Lt wrist radiograph · PA view · 4.7y F · image width 74.6 mm.

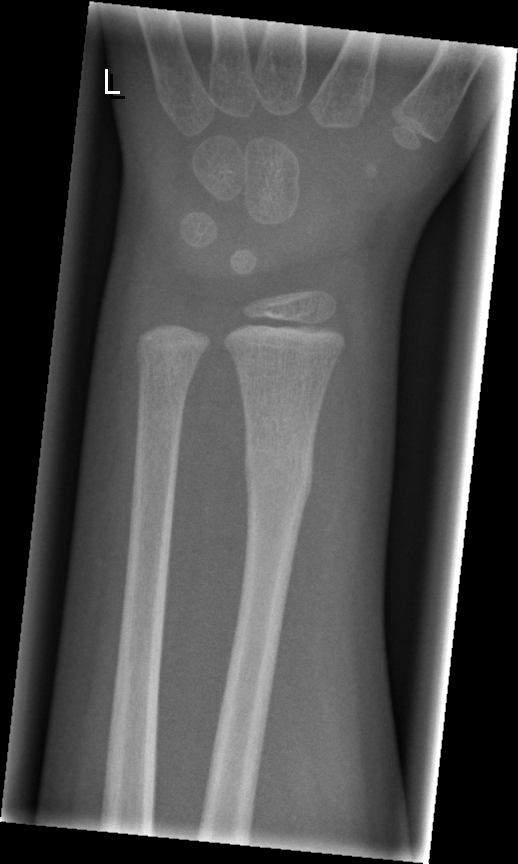

* One soft tissue abnormality at bbox(291, 370, 398, 632).
* Bone fracture — bbox(240, 443, 316, 511).